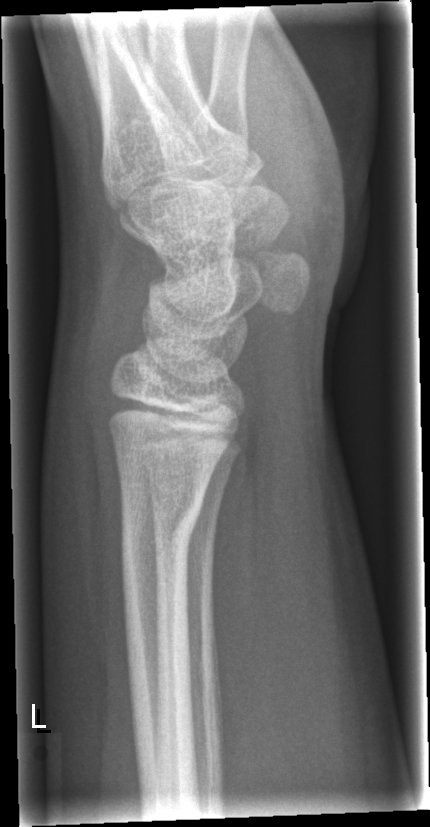 Lat projection; left pediatric wrist radiograph; presentation radiograph; Siemens.
AO code 23r-M/2.1. Fx — [x1=116, y1=490, x2=204, y2=568].